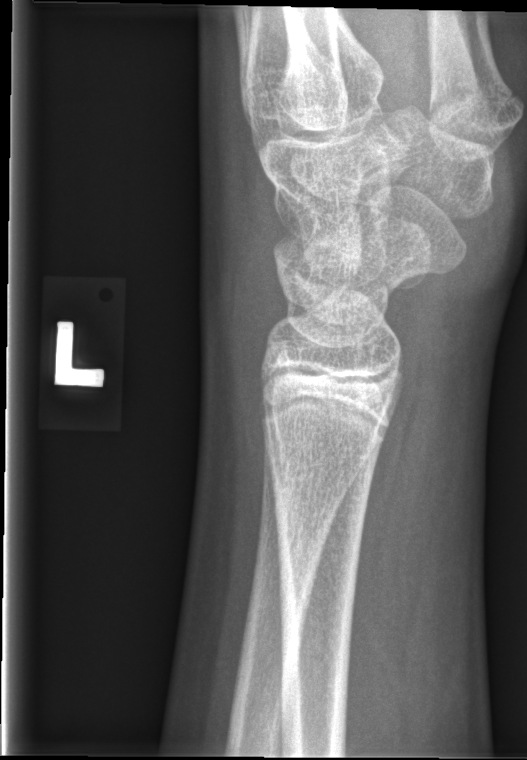
Lateral projection · left wrist plain film · age 13.2 y, female · Siemens.
* Pixel coordinates, top-left origin, xyxy.
* Soft-tissue swelling — (203, 127, 283, 461).
* No fracture labeled.